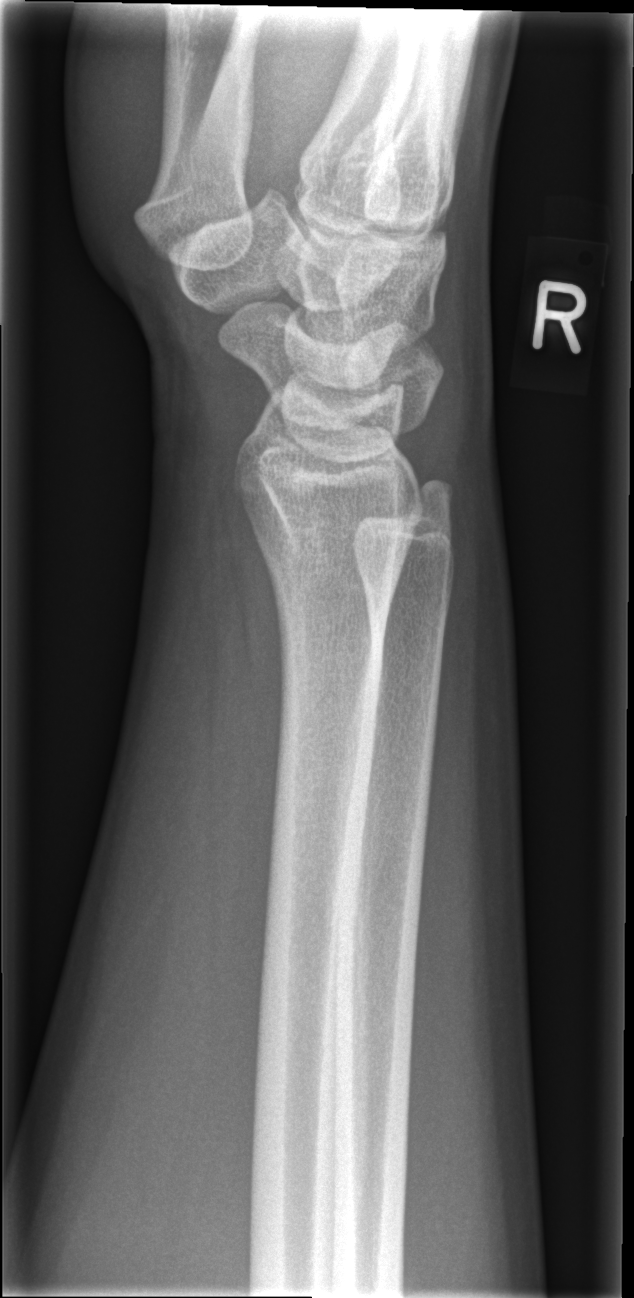

Lat projection, right wrist X-ray, acquired on Siemens.
fracture: none labeled